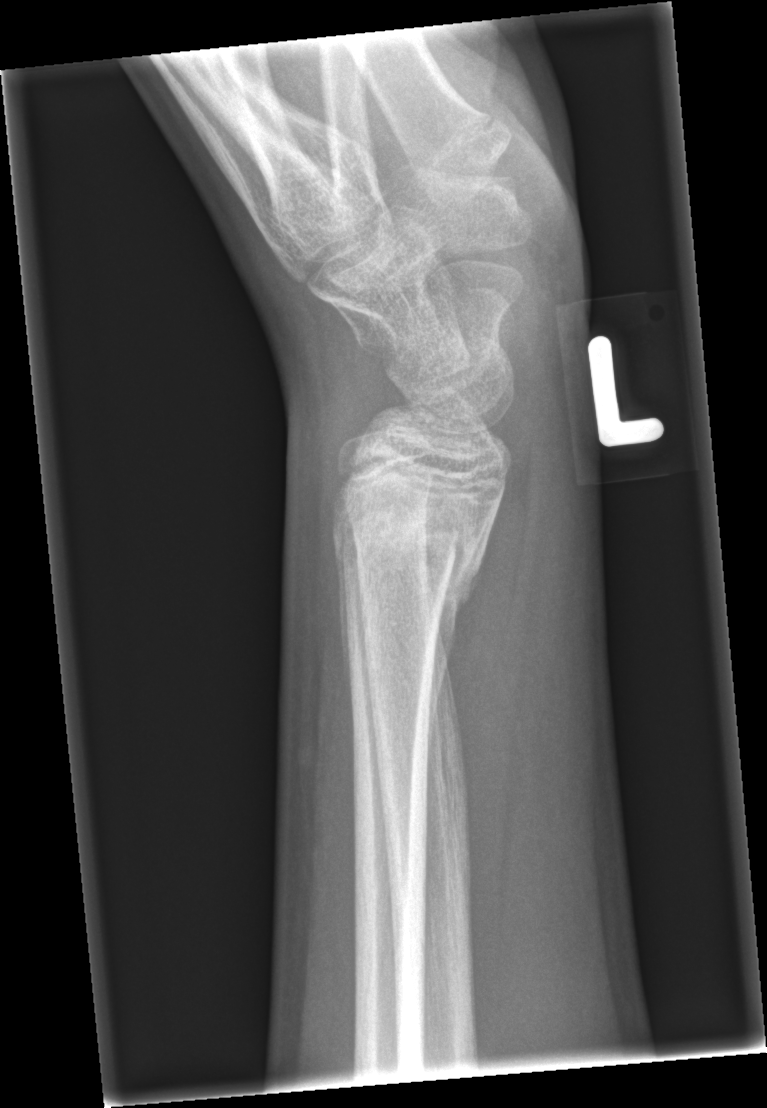 L plain radiograph of the wrist; lat projection.
{"fracture": "328,507,494,631", "periostealreaction": "1 @ 423,486,504,778", "osteopenia": "present", "ao": "23r-M/3.1; 23u-E/7"}